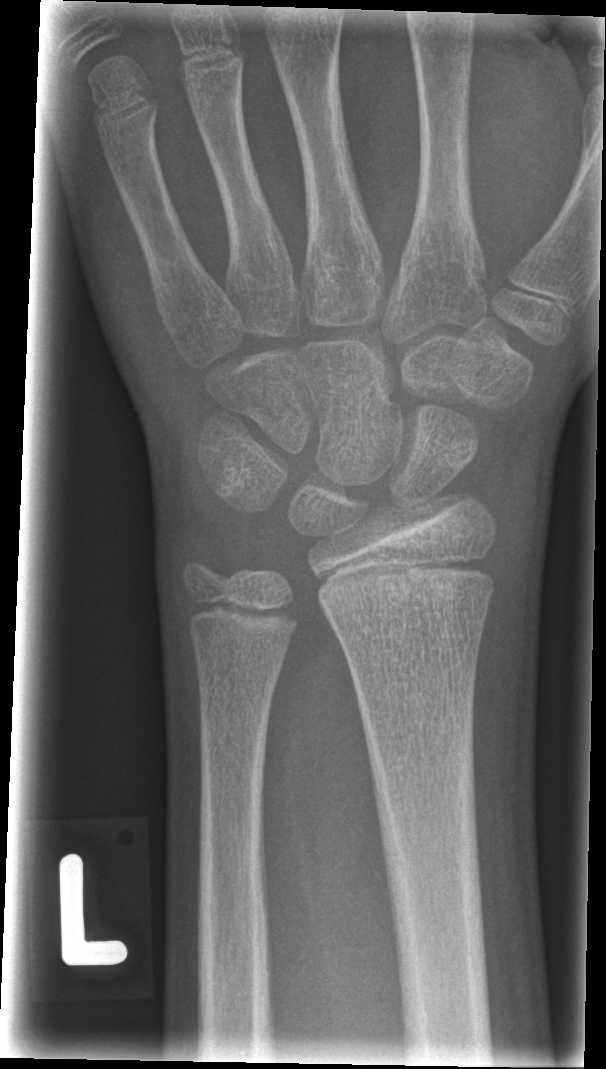

Left pediatric wrist radiograph · PA/AP projection · image width 87.3 mm.
{
  "osteopenia": "present",
  "fracture": "present but not clearly seen in this view"
}